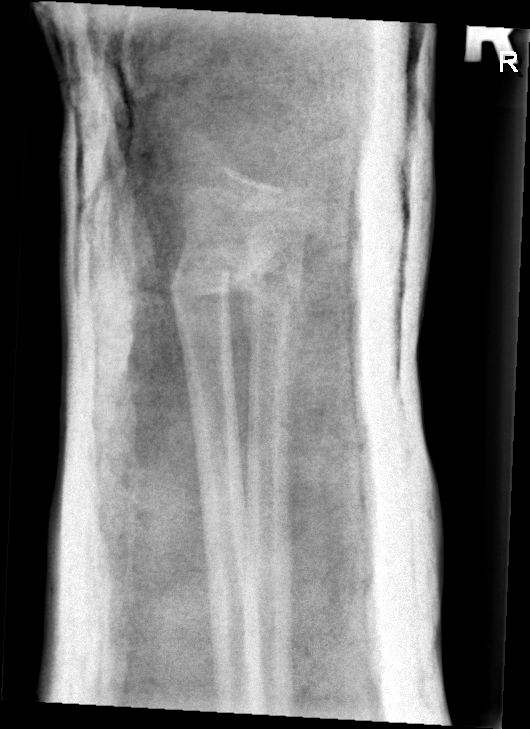 Right wrist radiograph · frontal view · 4.7-year-old girl.
Coordinates are [x1, y1, x2, y2] in image pixels. Bone fracture: [167, 250, 258, 308]. AO code 23r-M/3.1.